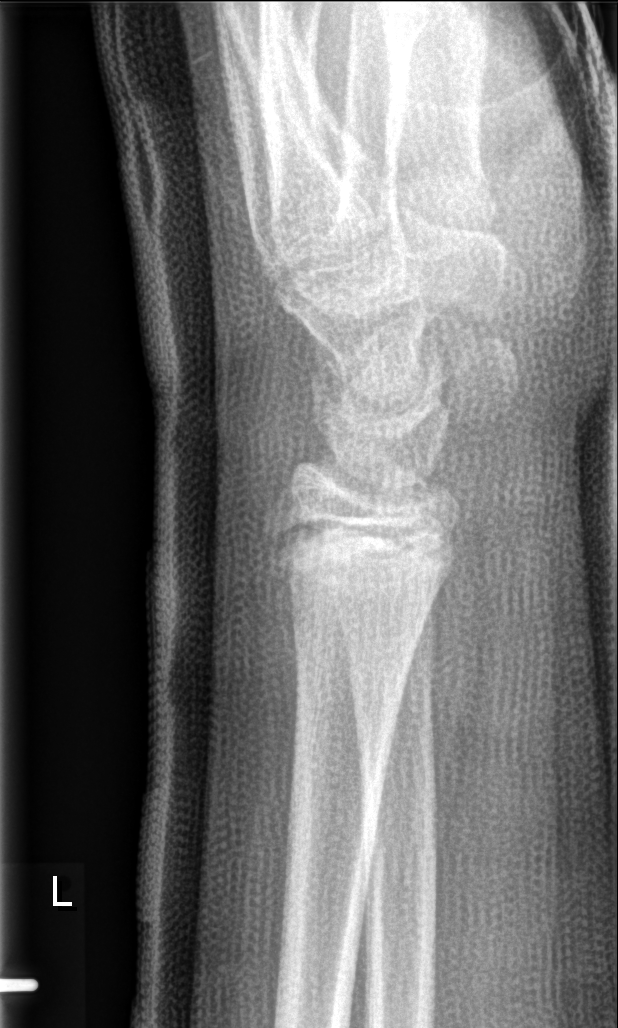 Lateral; left wrist radiograph; age 13.8 y, male; follow-up; in cast; detector: Siemens
(boxes as x1,y1,x2,y2 (top-left / bottom-right, pixel units))
AO code = 23r-M/3.1; 23u-E/7
fracture = [266, 507, 462, 612]